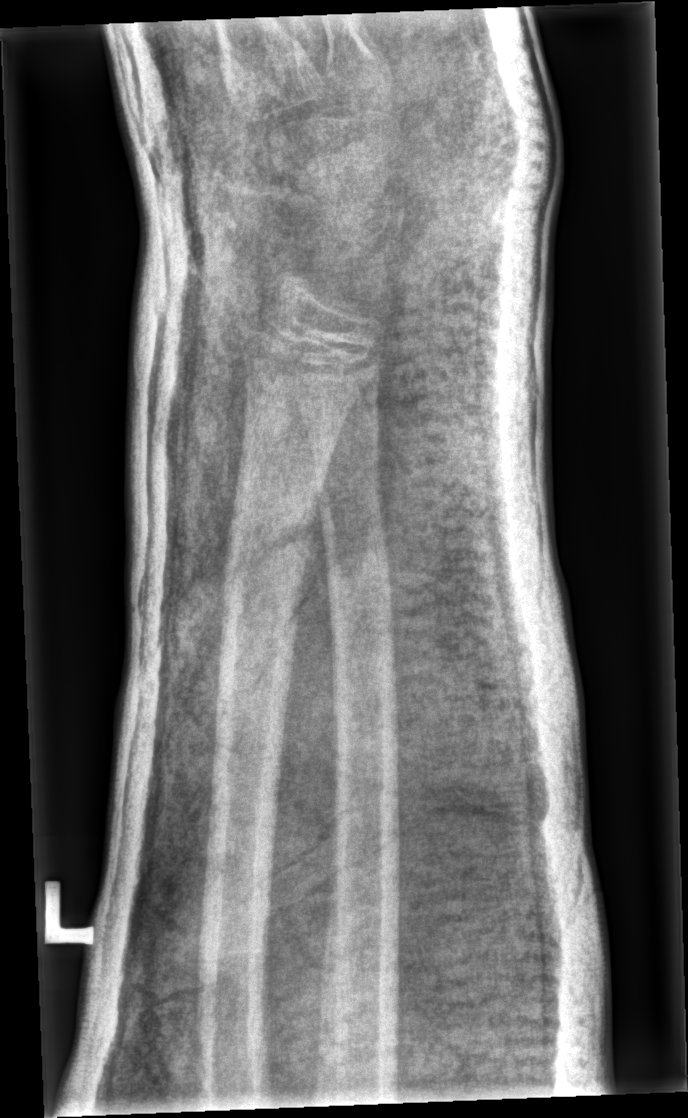
Lateral projection; left plain radiograph of the wrist; pediatric patient (boy, age 9.7); detector: Siemens —
- Bone fracture — (217, 513, 314, 621).
- AO code 23r-M/3.1; 23u-M/2.1.